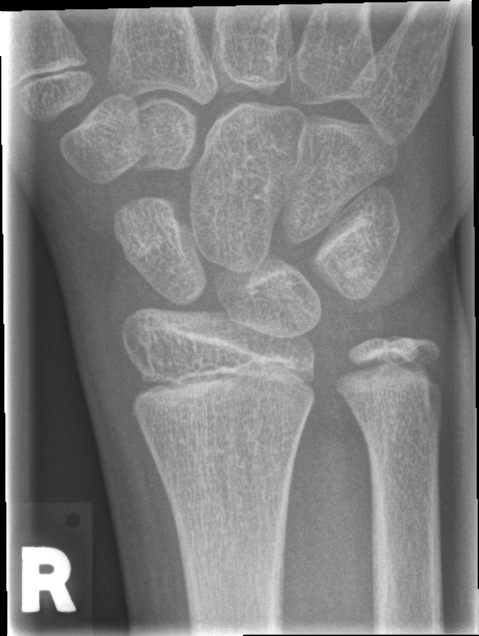
Right wrist plain film · PA/AP projection · pediatric patient (boy, age 12.2) · initial study —
{"fracture": "none labeled"}